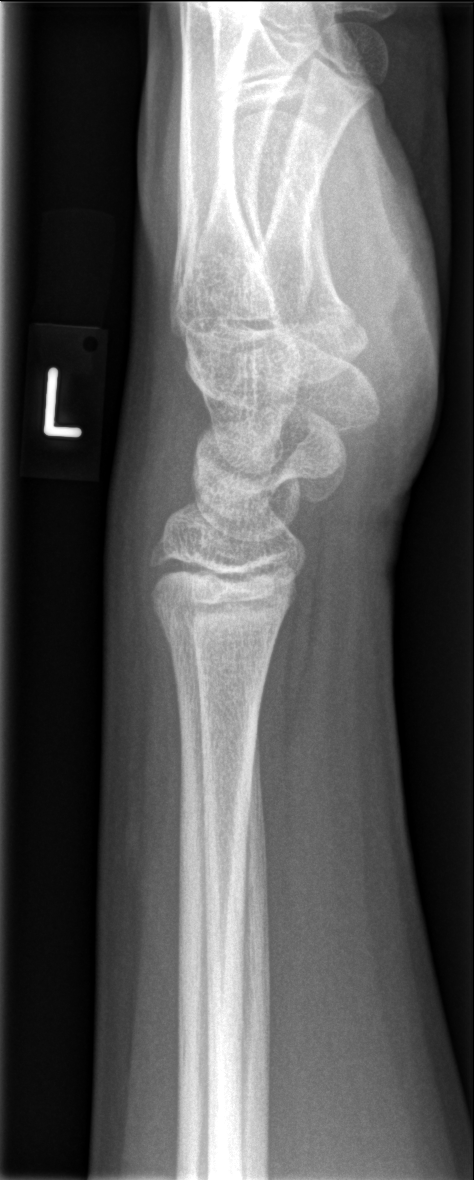

Lateral, L pediatric wrist radiograph, initial study, 474 by 1180 pixels
Bounding boxes in image-pixel xyxy. One fracture at 148,592,277,675. AO code 23-M/2.1.